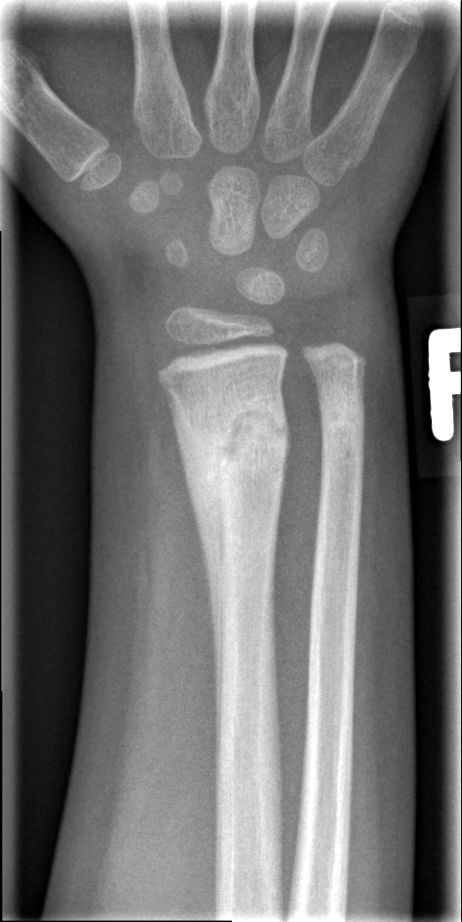

Rt wrist X-ray; PA/AP; 4.6y F
• Decreased bone density (osteopenia).
• AO code 23-M/3.1.
• Periosteal thickening identified at bbox(161, 383, 226, 769).
• Fx: bbox(180, 393, 298, 495) bbox(313, 384, 370, 450).